L plain radiograph of the wrist, lat view, presentation radiograph, 61.2 mm image width, 425x932:
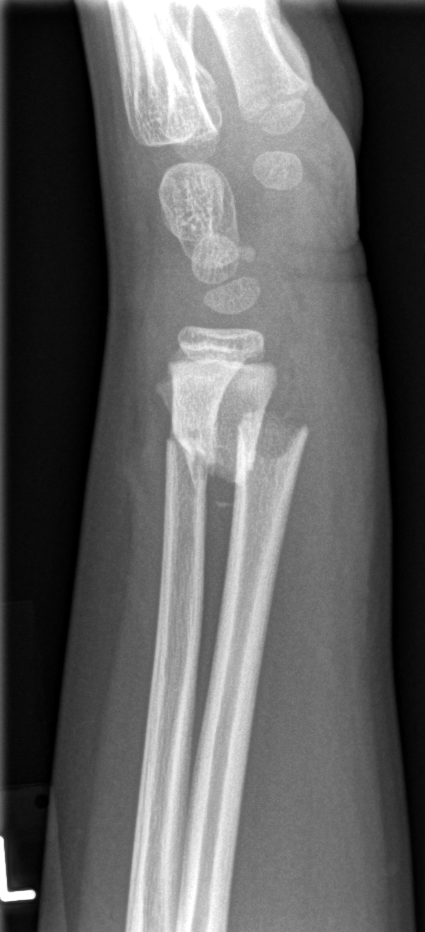
AO/OTA classification: 23-M/3.1. Fracture identified at [163, 405, 312, 513].